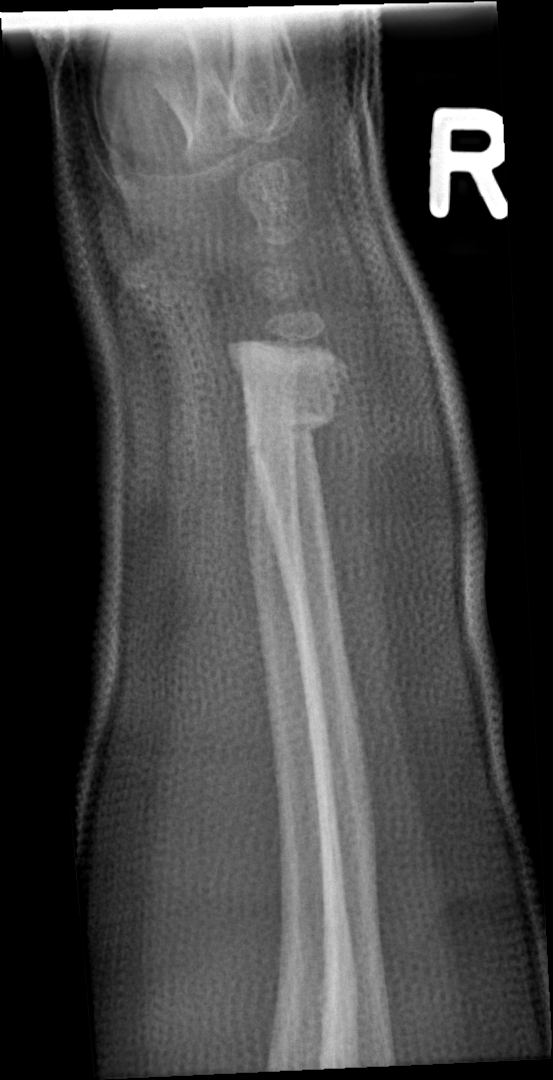
R wrist X-ray | lat view | pediatric patient (boy, age 2.3) | subsequent exam
Boxes as x1,y1,x2,y2 (top-left / bottom-right, pixel units).
Bone fracture identified at 242 399 341 470.